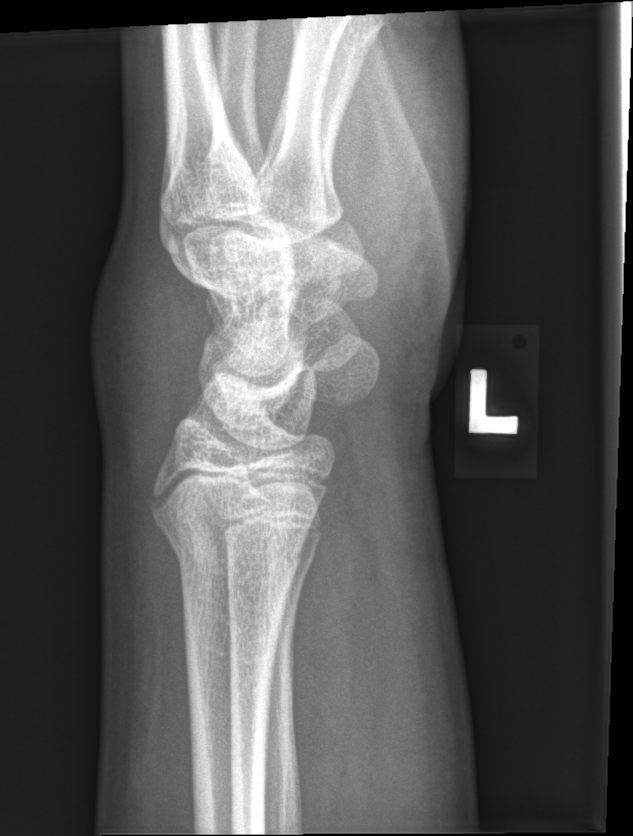
Lat projection, Lt plain radiograph of the wrist, initial study —
Findings: (boxes as x1,y1,x2,y2 (top-left / bottom-right, pixel units)) One fracture at <152,493>-<320,595>. One soft-tissue swelling at <81,220>-<209,482>. Pronator quadratus fat-pad sign identified at <285,483>-<401,836>.